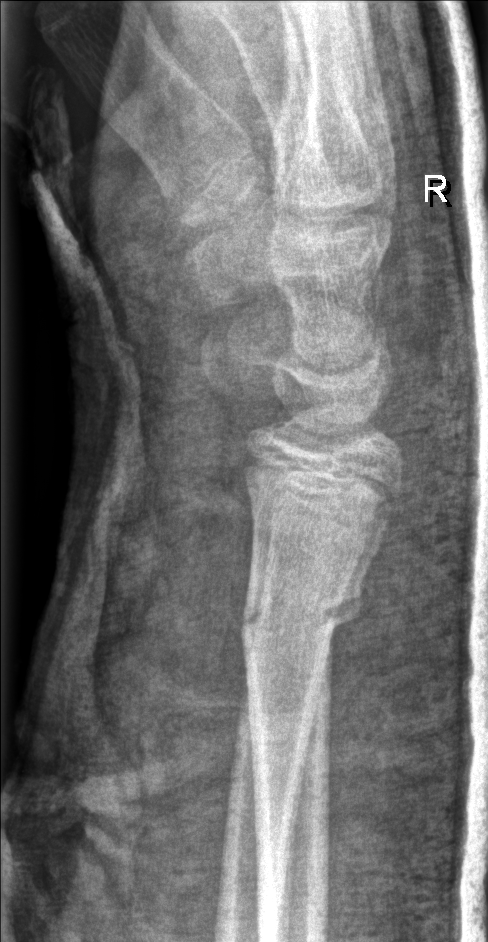

Lateral view, right wrist plain film, 12y M, cast present
Q: Locate any fractures.
A: Fx: [x1=237, y1=570, x2=367, y2=646]